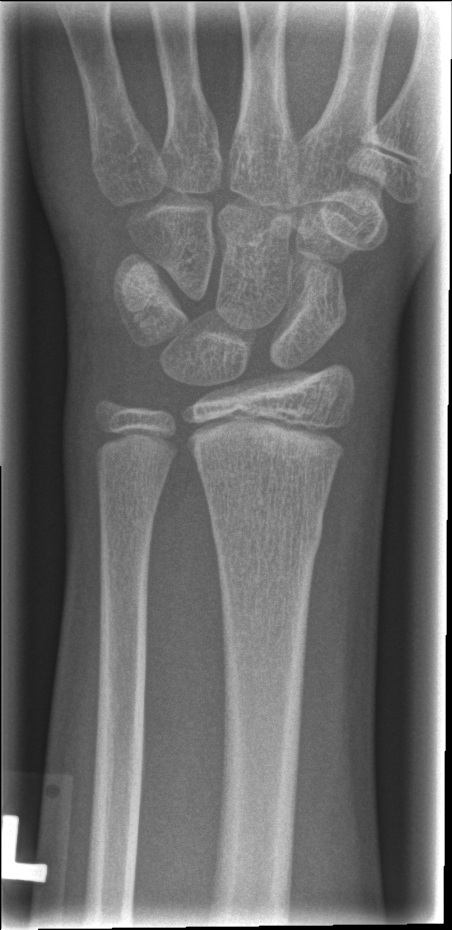 Left wrist plain film, PA projection, pediatric patient (female, age 10.3), acquired on Siemens
One bone fracture at [x1=210, y1=515, x2=326, y2=559]. Fracture classified AO/OTA 23r-M/2.1.